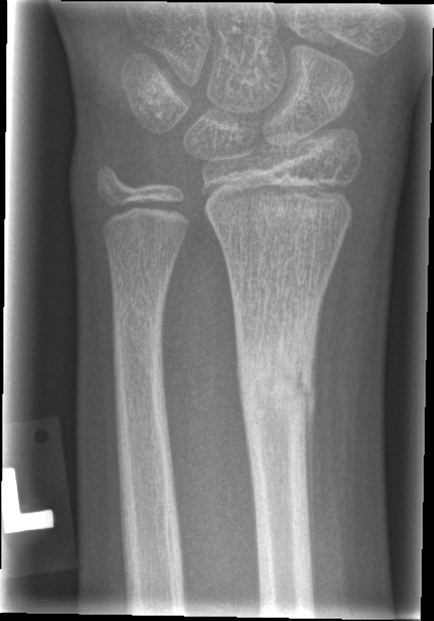
Frontal; left wrist X-ray.
FINDINGS — Osteopenia. Periosteal thickening identified at (left=303, top=335, right=315, bottom=597). AO code 22r-D/2.1. One bone fracture at (left=236, top=311, right=323, bottom=438).